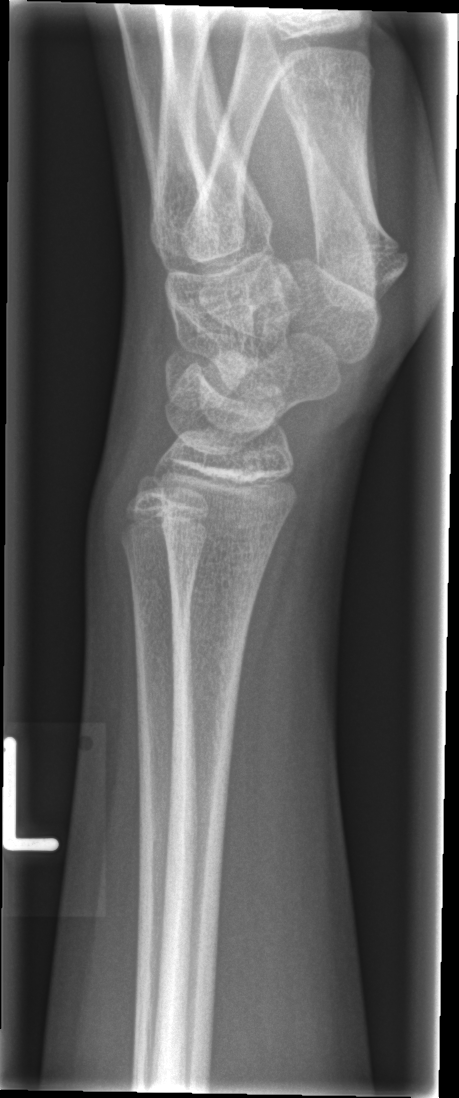
Lateral · L wrist plain film · 10.7-year-old female · detector: Siemens · 459x1098:
Bone fracture = none labeled